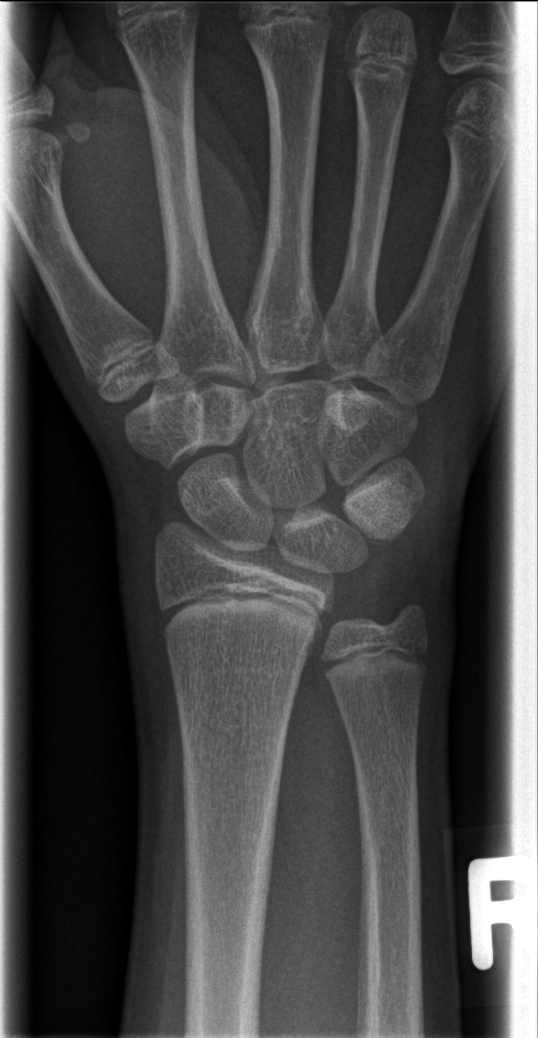
AP projection | R pediatric wrist radiograph | 12-year-old girl | initial study —
{
  "fracture": "none labeled"
}